Left wrist X-ray, lateral view, 8.4y F, subsequent exam, 348 by 810 pixels: 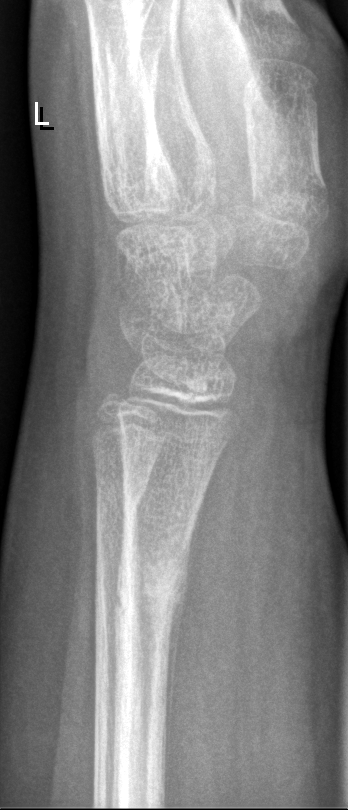 Decreased bone density (osteopenia). One periosteal reaction at 165,534,192,780. AO code 23-M/2.1. Fractures — 108,553,187,652
  89,476,151,531.